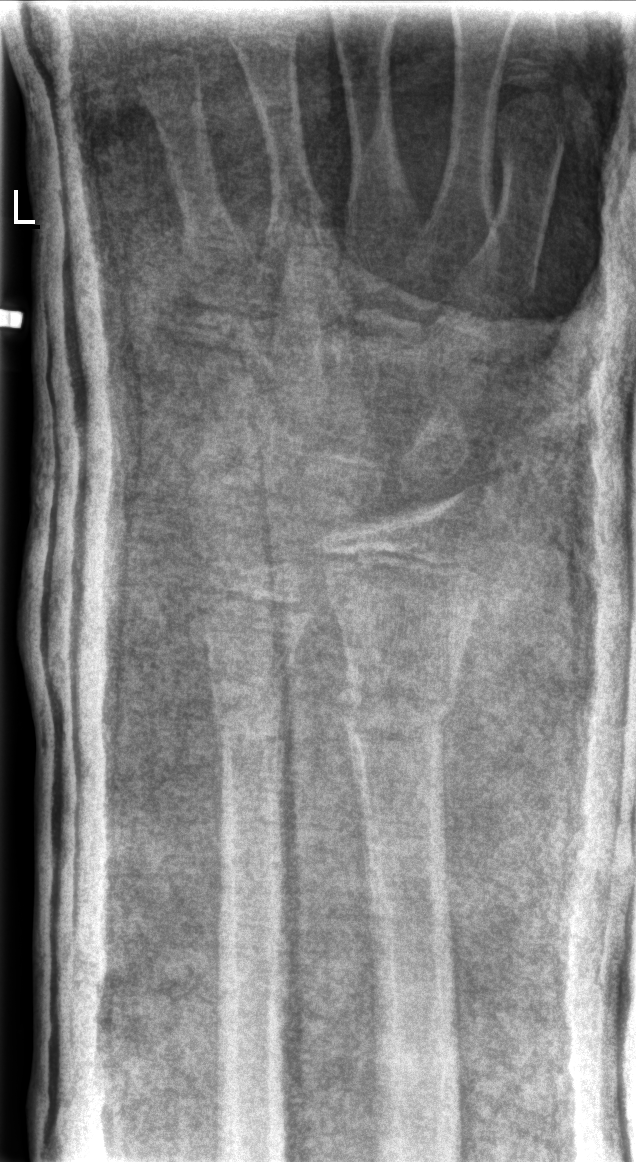
Frontal view · left wrist radiograph · boy, 10.3 yo · image size 636x1162 —
Q: AO code?
A: Fracture classified AO/OTA 23-M/3.1
Q: Fracture present?
A: Fracture: [x1=334, y1=653, x2=466, y2=754] [x1=204, y1=666, x2=297, y2=768]